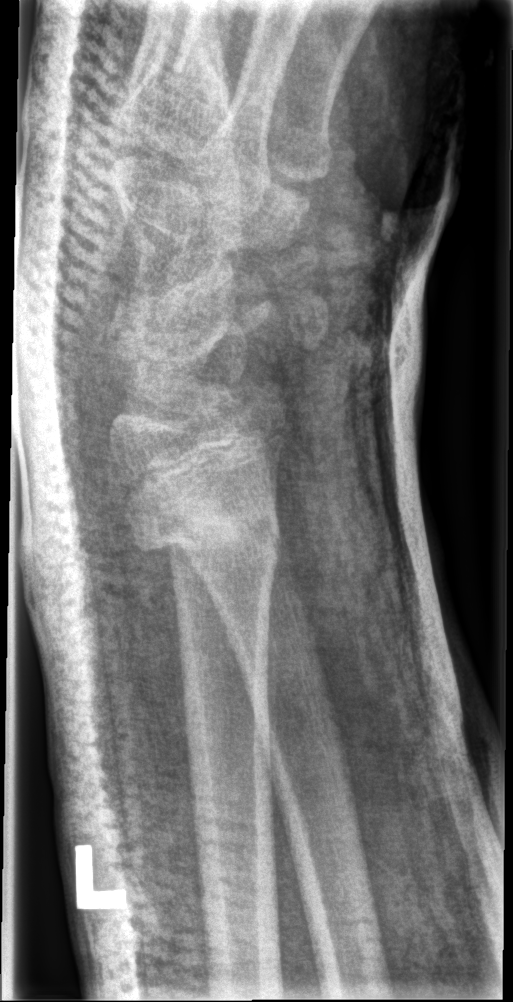 Lat view, left wrist pediatric wrist radiograph, 15.6-year-old boy, 513 by 1002 pixels
(pixel coordinates, top-left origin, xyxy)
AO classification = 23r-M/3.1; 23u-E/7
Fracture = 126 495 285 569